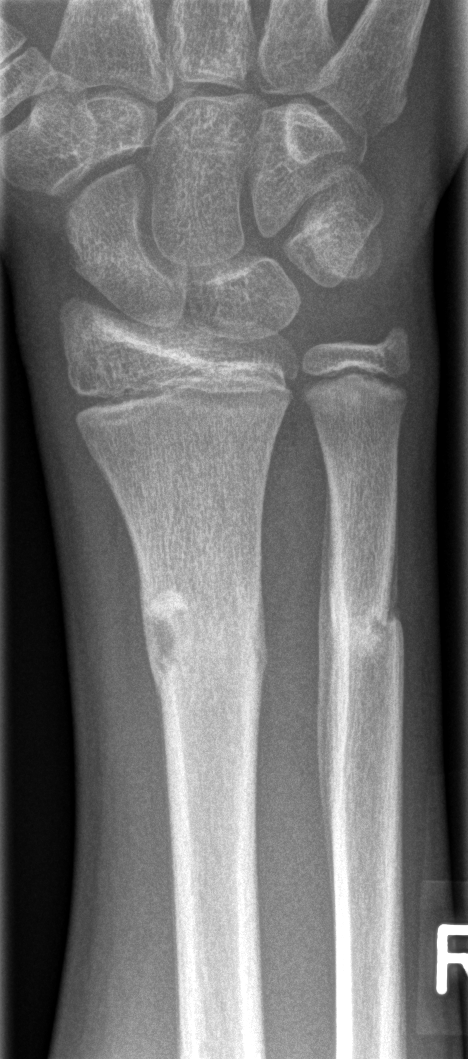

PA view · right wrist XR:
Osteopenia = present
Periosteal thickening = 2 @ <316,471>-<339,957>, <384,461>-<406,755>
Fracture = 2 @ <136,576>-<271,707>; <324,579>-<405,668>